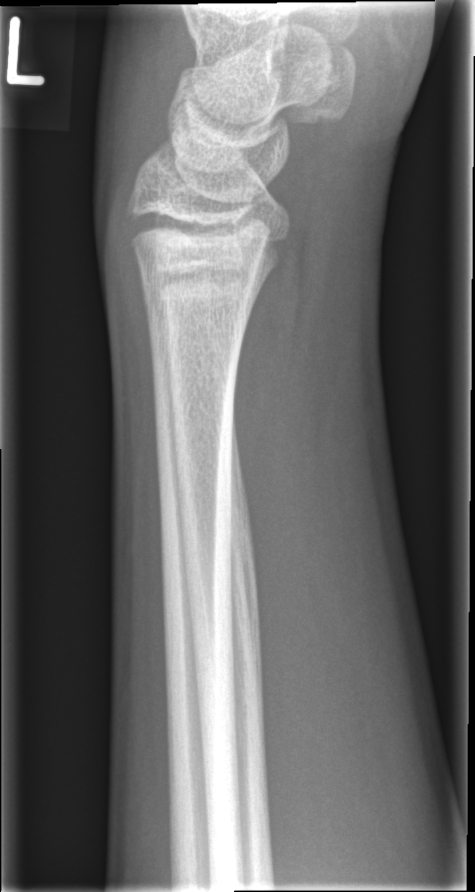

Lat projection; L wrist X-ray
Fracture: none labeled.